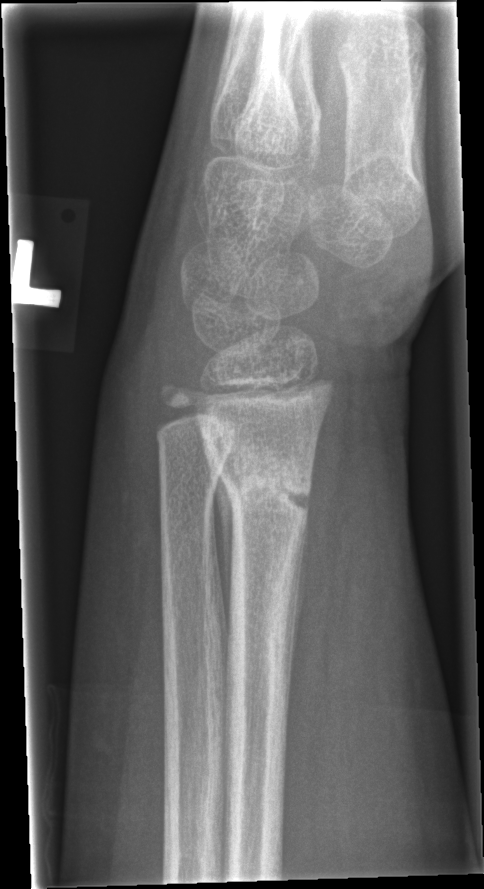
Lt pediatric wrist radiograph, lat view
Boxes as x1,y1,x2,y2 (top-left / bottom-right, pixel units).
Fracture classified AO/OTA 23r-M/3.1.
Decreased bone density (osteopenia).
Bone fracture — 200,426,316,537.
Periosteal new bone identified at 286,483,311,689 | 205,450,234,623.